AP projection · Rt plain radiograph of the wrist · age 8.7 y, girl · cast present —

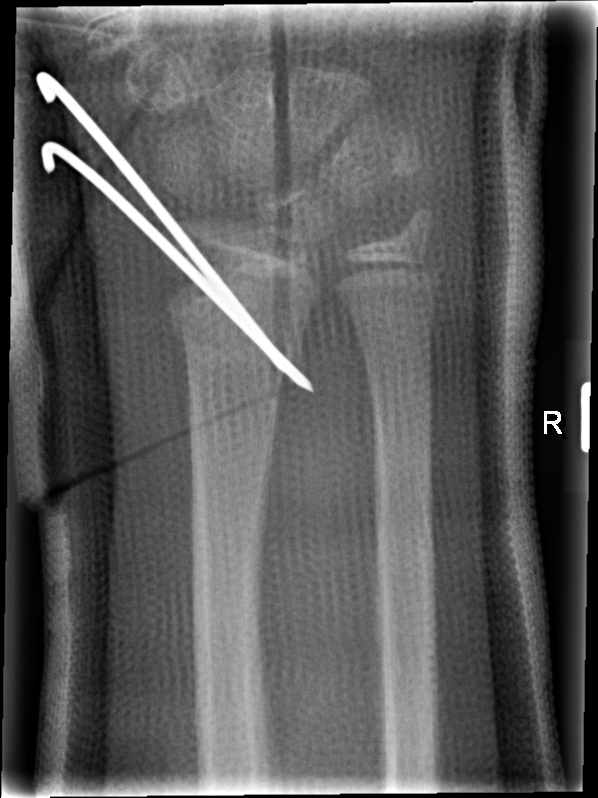   ao: 23r-E/2.1
  metal: 1 @ (29, 66, 319, 402)
  fracture: 1 @ (160, 293, 307, 381)